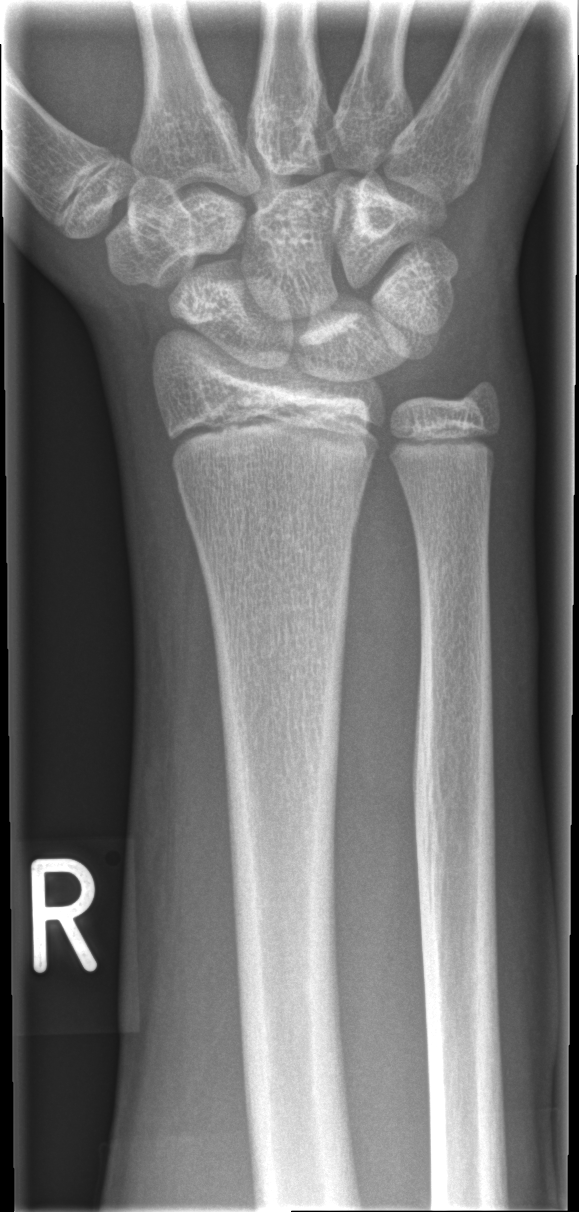 Right wrist plain film; PA/AP projection; boy, 14.1 yo —
fracture = none labeled